Lateral projection, right plain radiograph of the wrist —
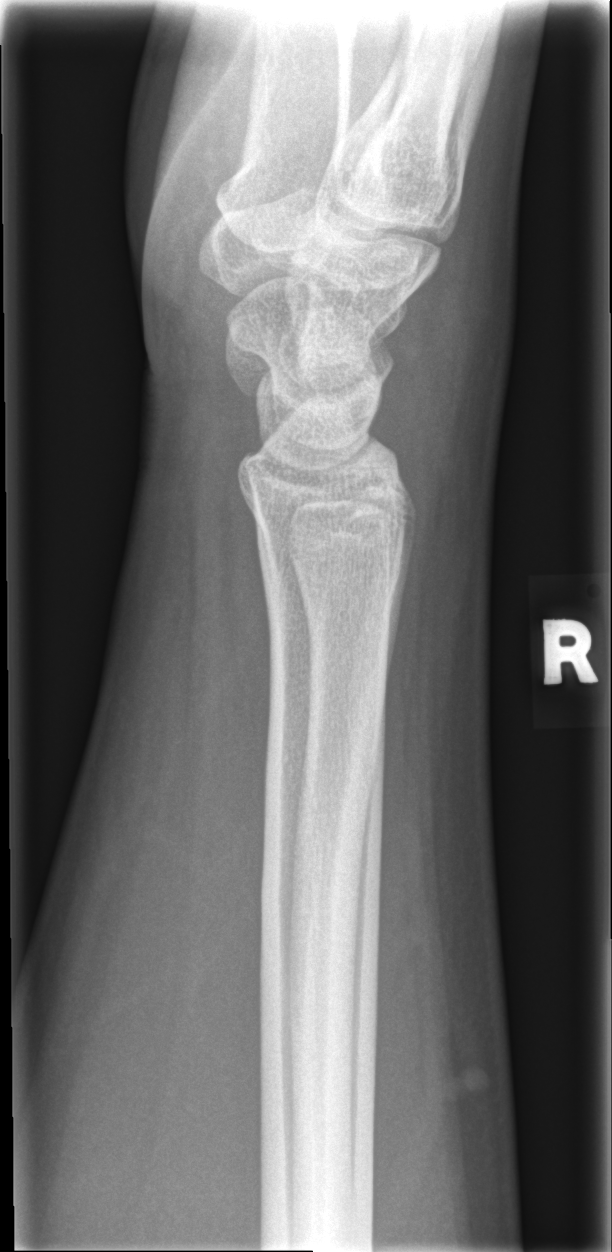 Fracture: none labeled.